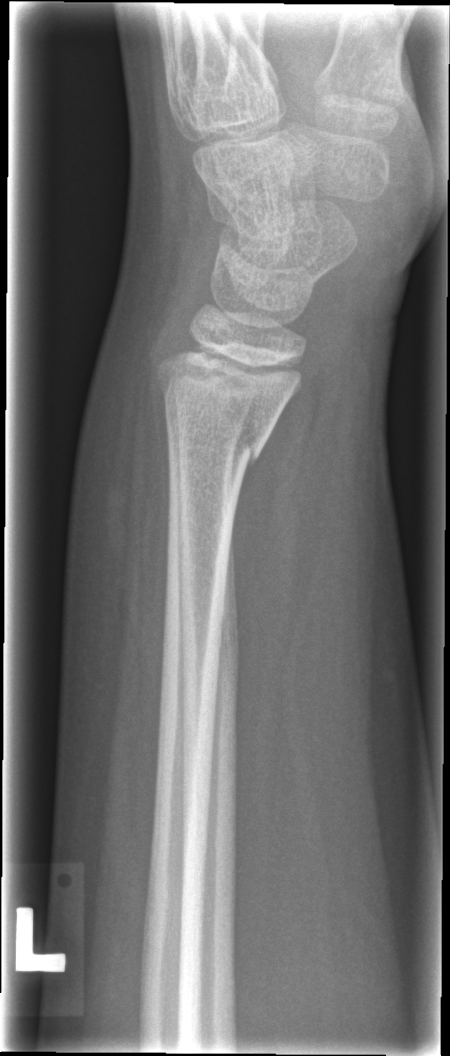 Left wrist XR; lat
AO/OTA classification: 23r-E/2.1. Bone fracture identified at (152, 332, 309, 471).